Lt wrist radiograph · lateral view · index exam · image size 562x1486.
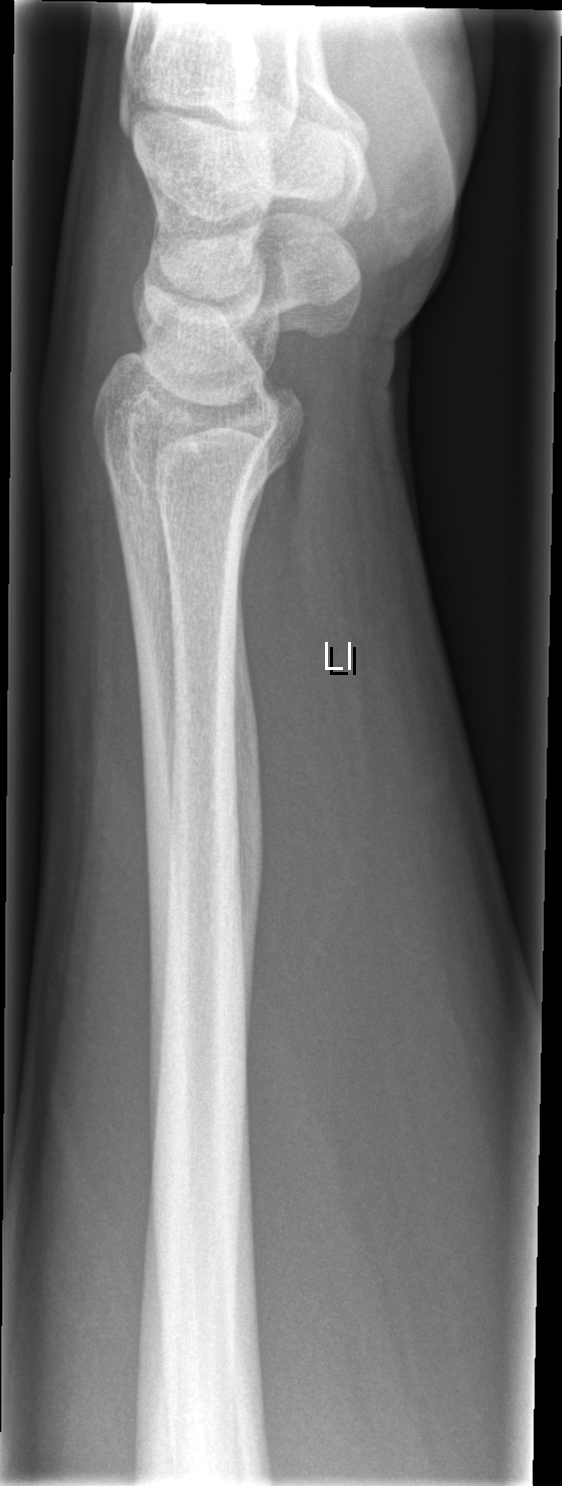
{
  "fracture": "none labeled"
}